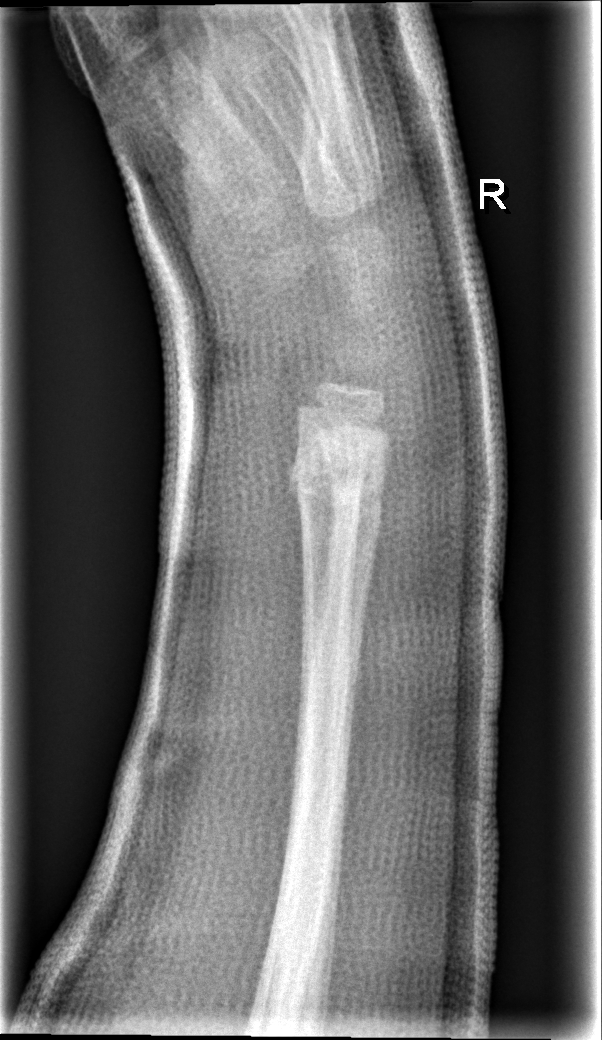

Lat view; right wrist plain radiograph of the wrist; 4.7y F; cast in situ.
* Fx identified at 288,440,388,524.